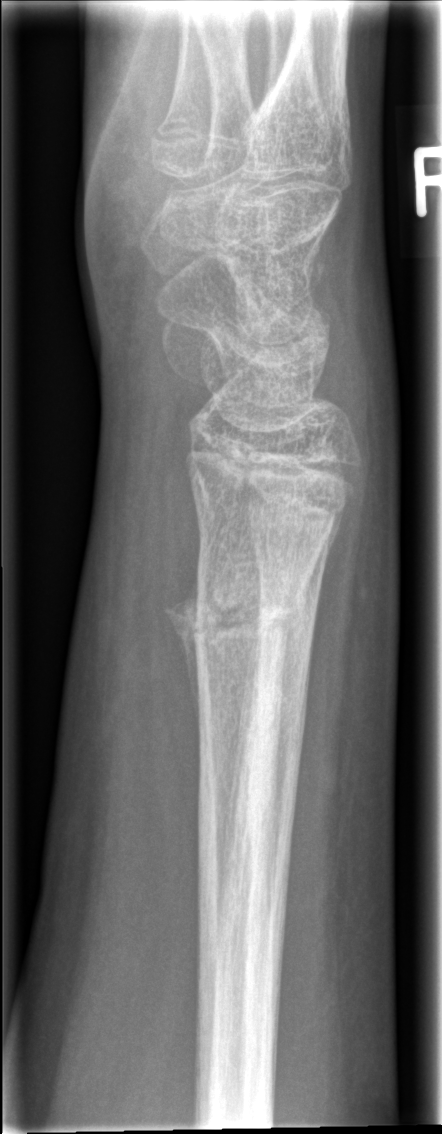
Lateral; right wrist pediatric wrist radiograph; 15.5y M; follow-up; 63.6 mm image width —
# boxes as x1,y1,x2,y2 (top-left / bottom-right, pixel units)
periostealreaction: 169,592,199,742
fracture: 1 @ 189,591,308,656
ao: 23r-M/3.1; 23u-M/2.1; 23u-E/7